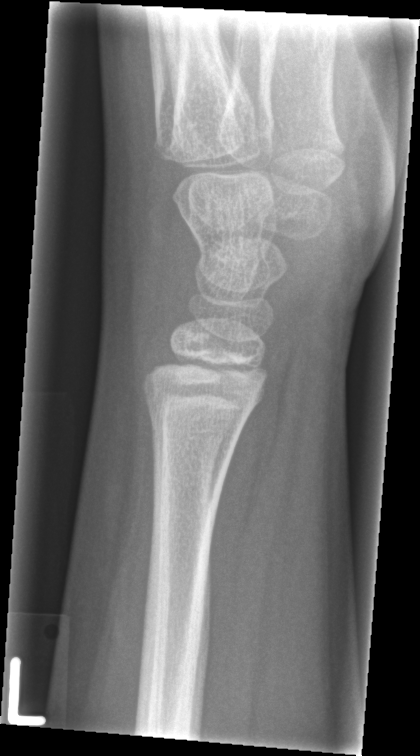
Left wrist plain film; lateral view; age 8.1 y, girl.
Fx: none.